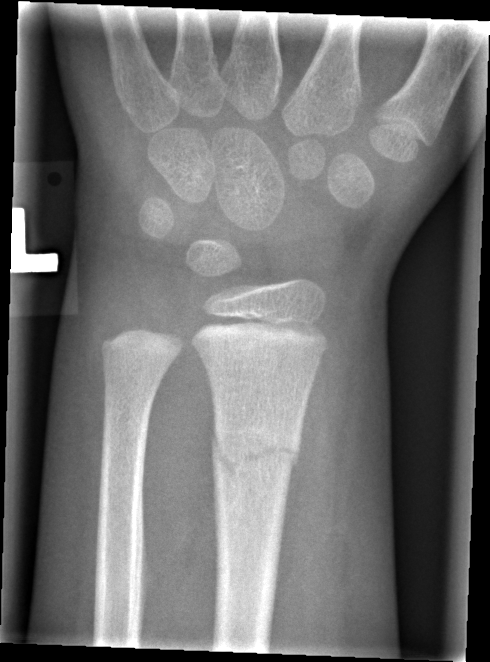

AP, left plain radiograph of the wrist, image width 70.6 mm
Q: AO code?
A: AO/OTA classification: 23r-M/3.1
Q: Locate any fractures.
A: Bone fracture: [x1=208, y1=425, x2=303, y2=482]